Lt wrist XR | AP:
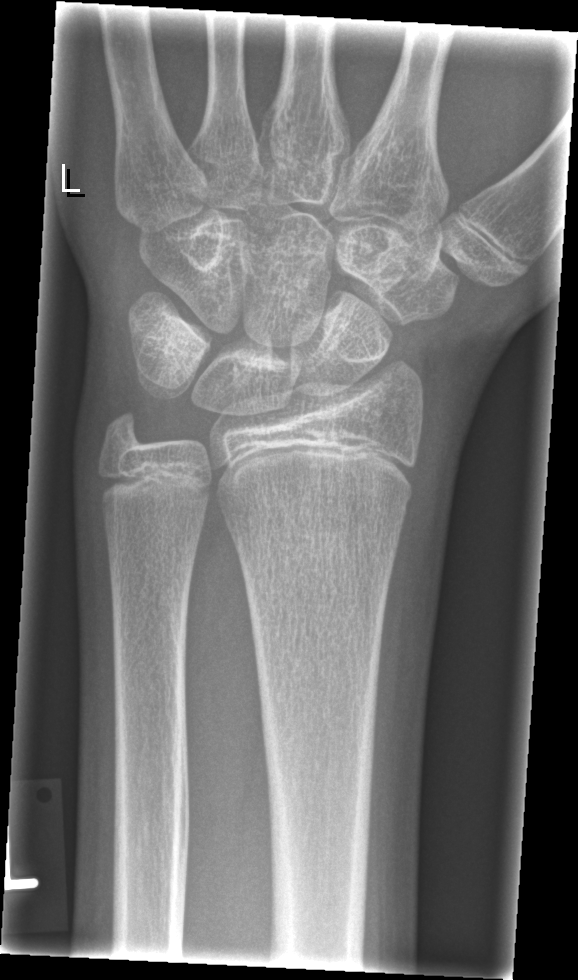
* No fracture bounding box.